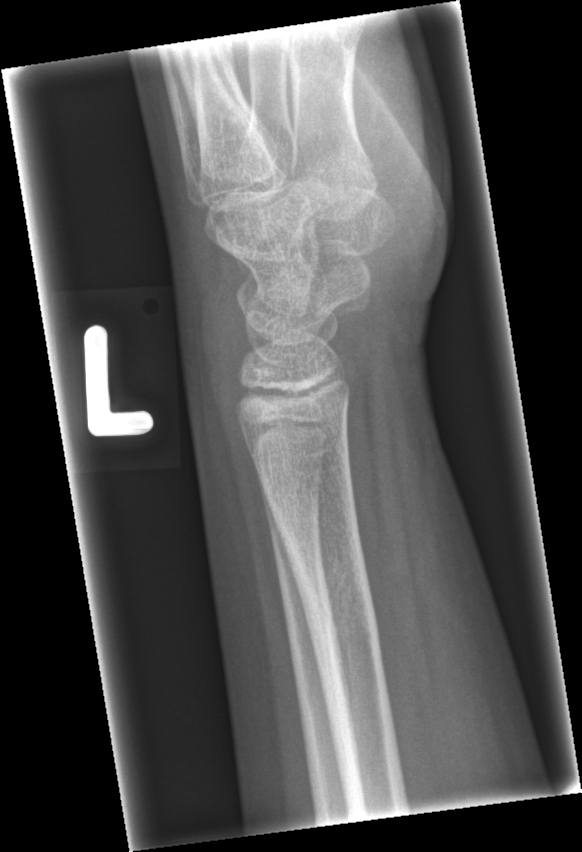

Lateral view | left wrist plain film —
* Pixel coordinates, top-left origin, xyxy.
* Fracture — [x1=284, y1=533, x2=384, y2=693].